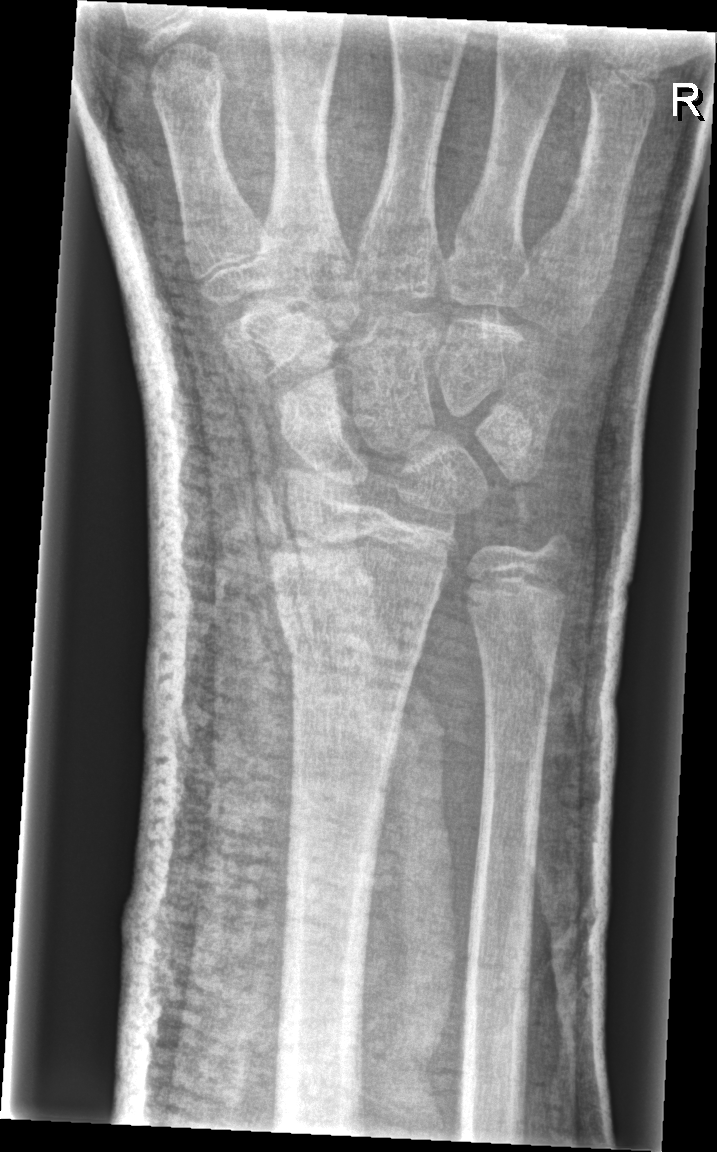
Right pediatric wrist radiograph | PA view | 14.5-year-old boy | in cast.
fracture = [276, 600, 427, 685]
AO classification = 23r-M/2.1